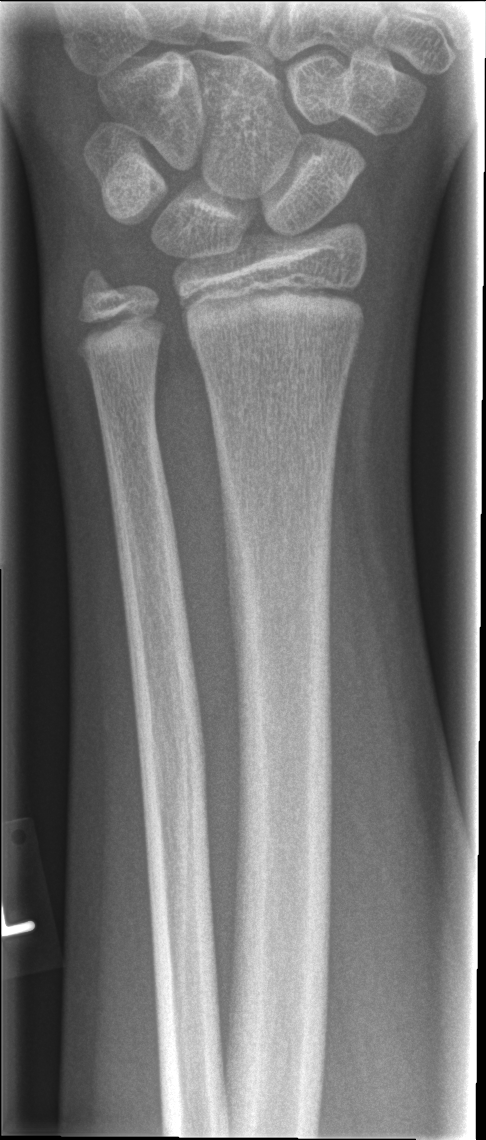 AP; Lt wrist X-ray —
Q: Is there a fracture?
A: Fx: none